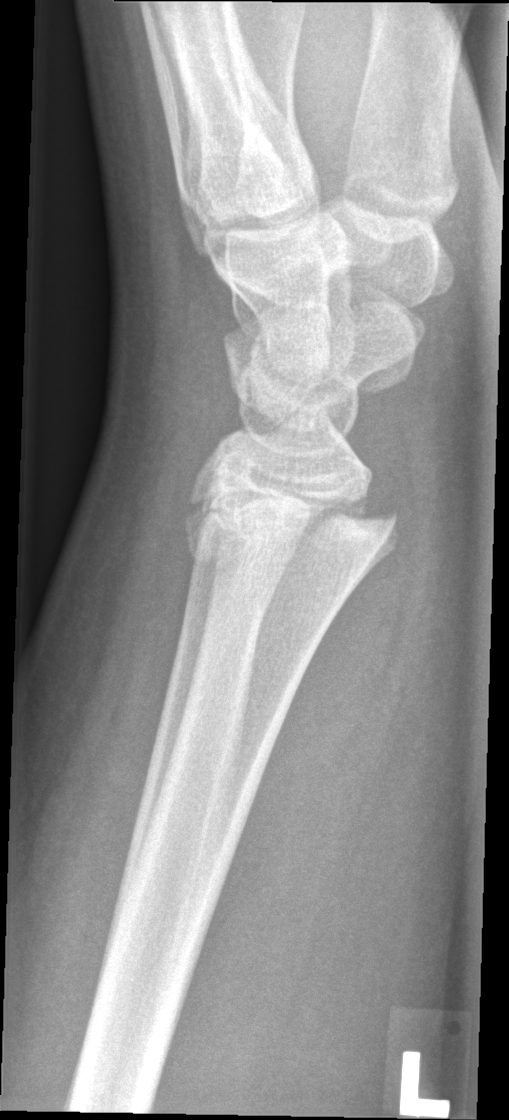

Lt pediatric wrist radiograph | lateral projection | age 15.6 y, boy
  # coordinates are [x1, y1, x2, y2] in image pixels
  fracture: (left=178, top=484, right=415, bottom=584)
  ao: 23r-E/2.1; 23u-E/7